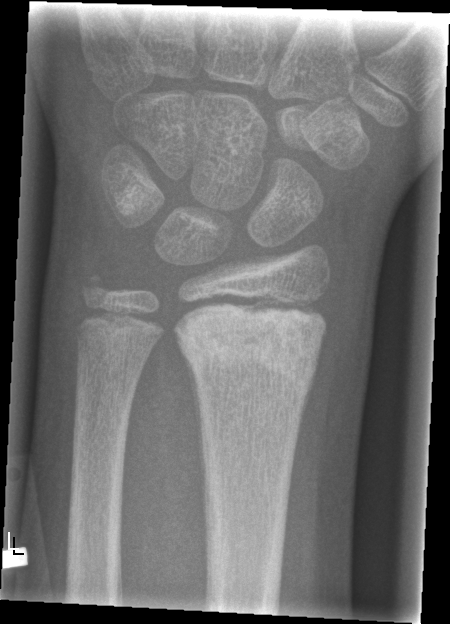

PA/AP projection, Lt wrist plain film, follow-up study —
Two bone fractures at 174,300,325,383; 78,267,116,306.
Periosteal new bone identified at 178,347,208,563.
Osteopenia.
AO/OTA classification: 23r-M/3.1; 23u-E/7.